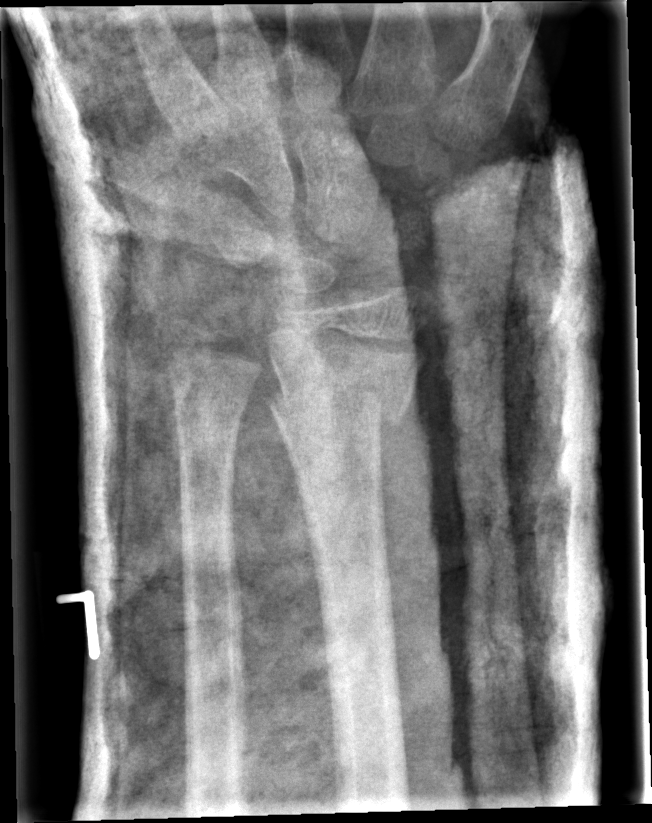 Left wrist XR; PA/AP projection; follow-up; in cast
Findings: Fracture: <262,372>-<411,433>. AO code 23r-M/3.1; 23u-M/2.1.